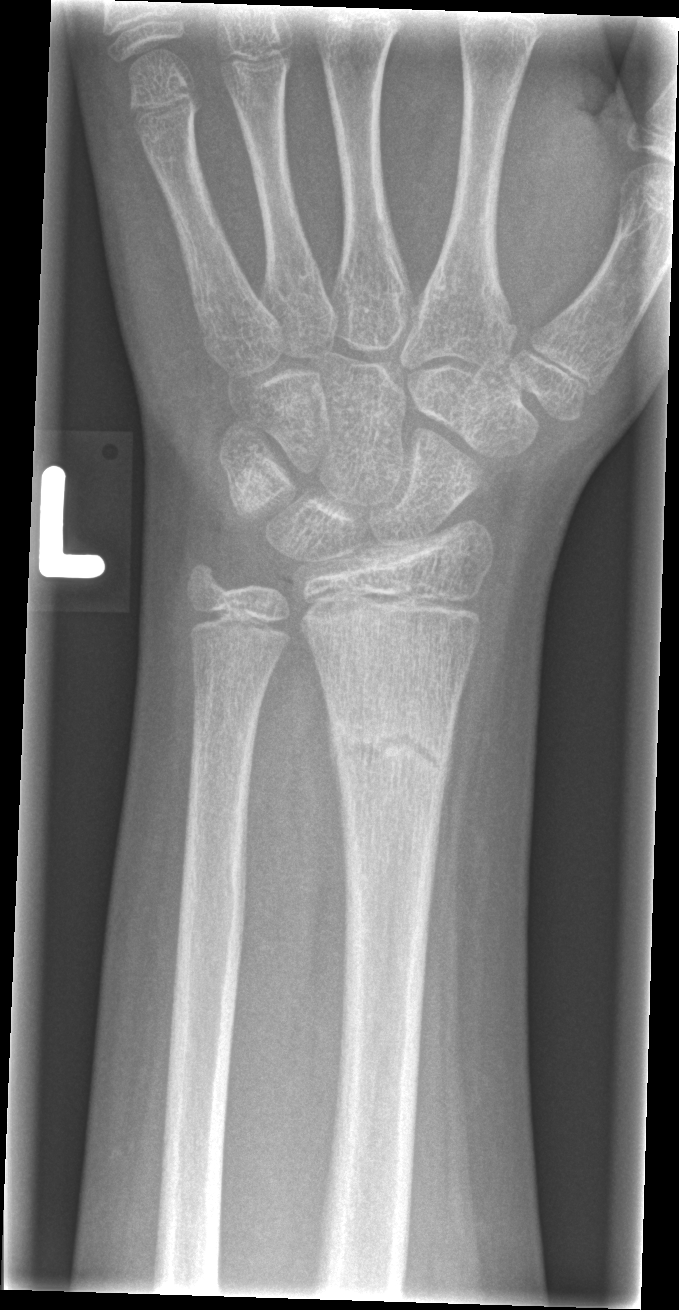

L wrist X-ray, posteroanterior view, follow-up
FINDINGS: AO/OTA classification: 23r-M/3.1; 23u-E/7. Bone fracture identified at (left=321, top=698, right=457, bottom=789).